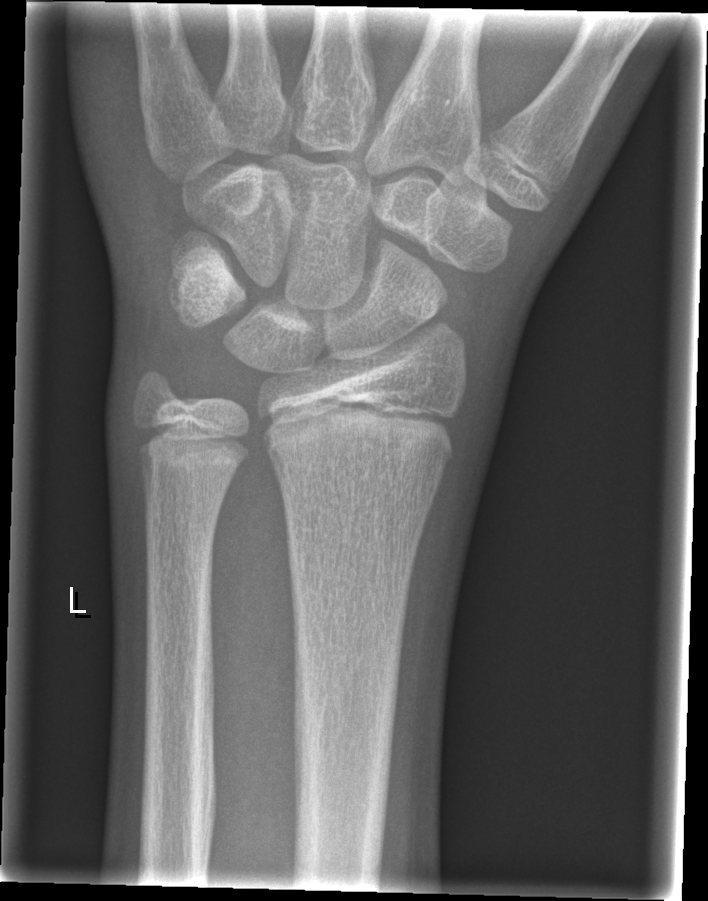
Left wrist plain film; PA/AP; 15.6-year-old male
Findings: Fracture: none labeled.